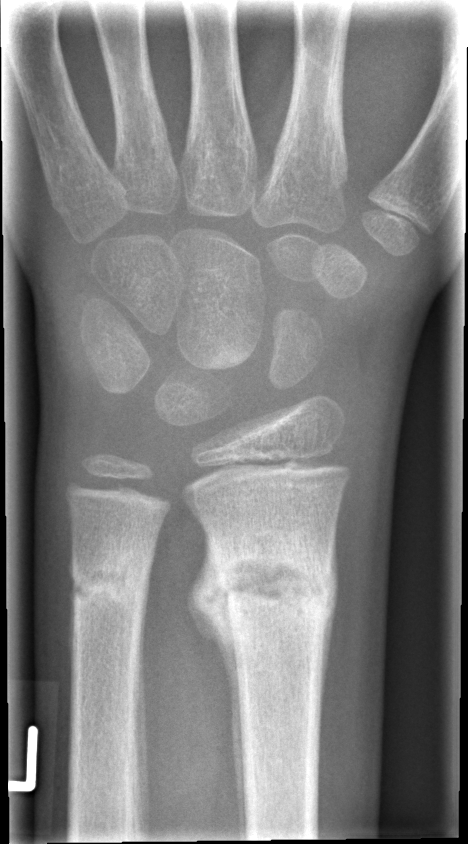

PA/AP projection; L pediatric wrist radiograph
FINDINGS — (bounding boxes in image-pixel xyxy) Fx: [202, 543, 341, 638], [67, 546, 153, 609]. Osteopenia. Two periosteal reaction at [186, 529, 248, 840]; [318, 518, 341, 754].